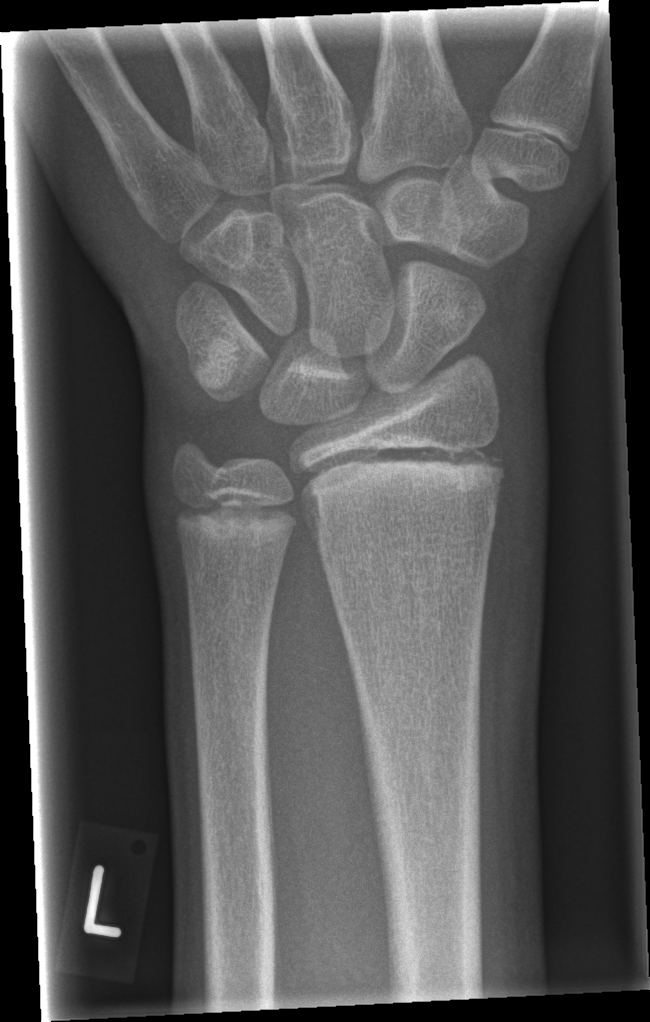 Left wrist XR · frontal view · age 13.4 y, boy · follow-up · 650 by 1022 pixels
FINDINGS: (bounding boxes in image-pixel xyxy) AO code 23r-E/1. Bone fracture: (296, 425, 508, 514).